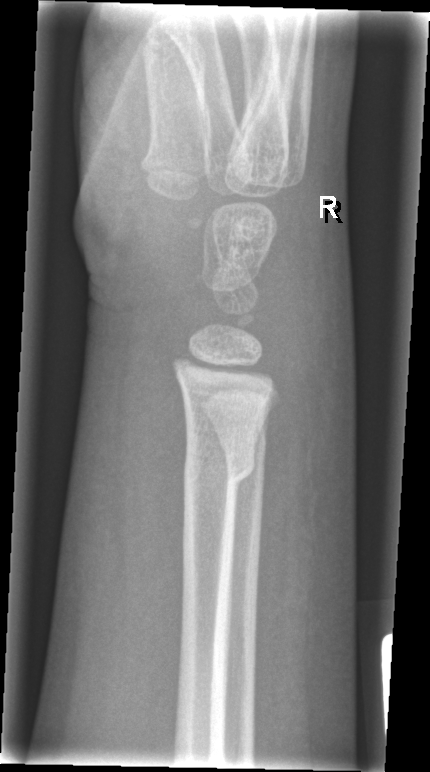

Rt plain radiograph of the wrist; lat:
Fx identified at 181 439 257 498.
AO code 23-M/2.1.